Frontal view, Rt wrist XR.
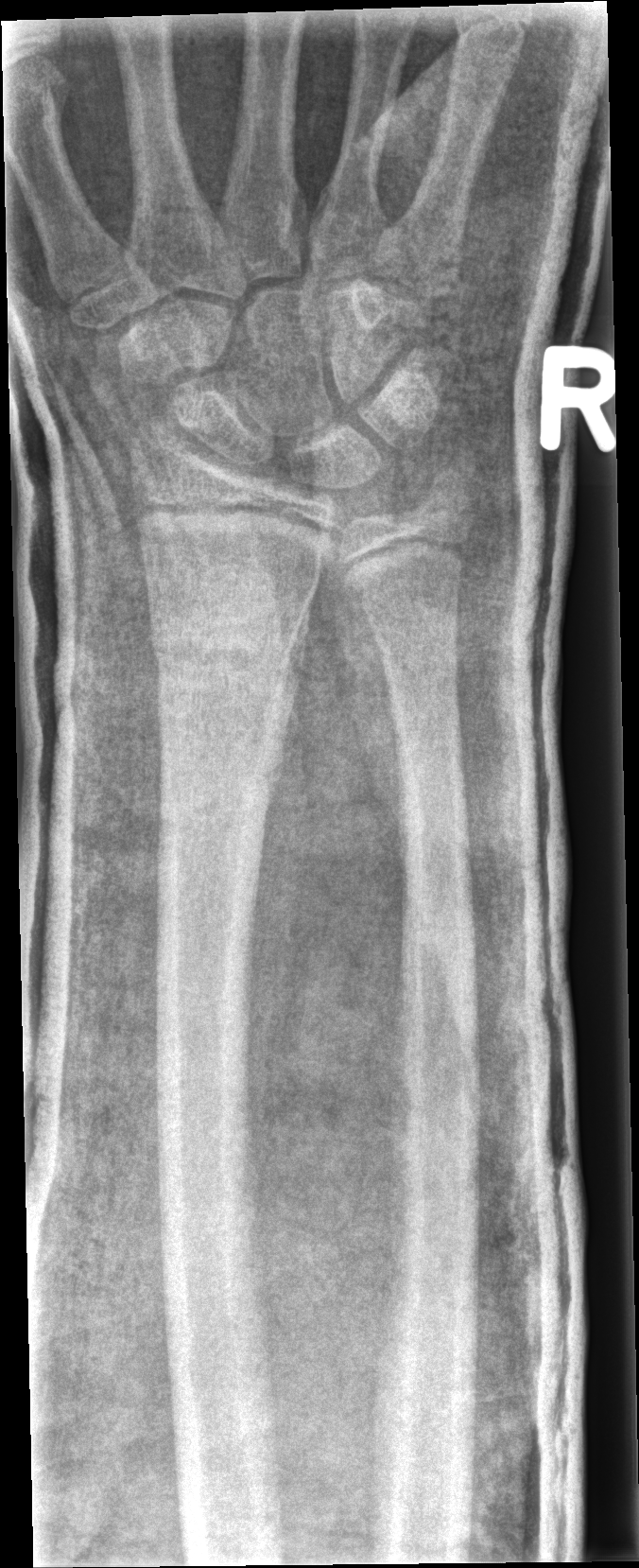
fracture: 2 @ [x1=148, y1=606, x2=304, y2=696] [x1=403, y1=453, x2=479, y2=527]
ao: 23r-M/3.1; 23u-E/7